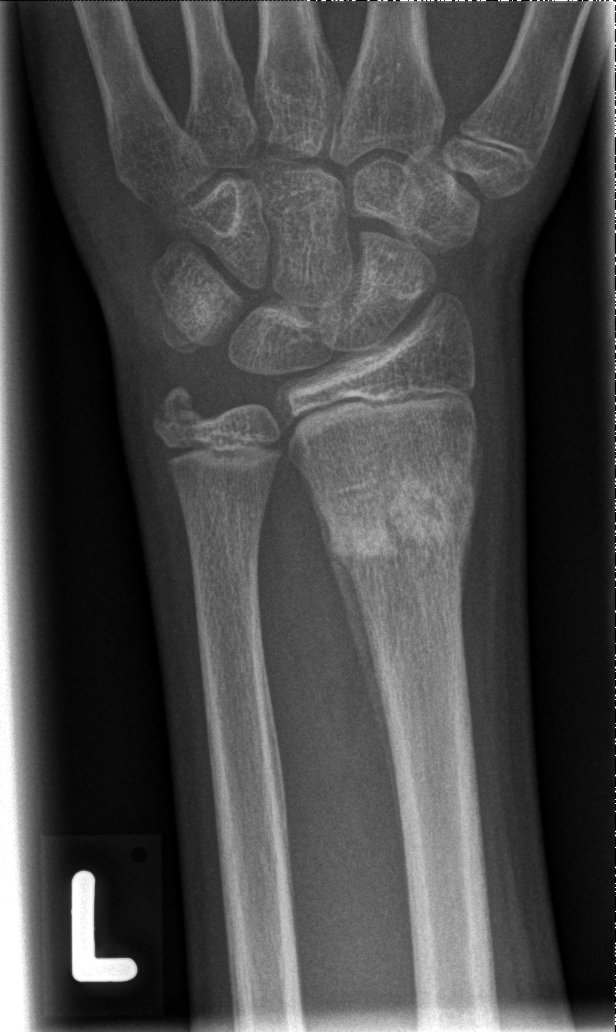
Lt plain radiograph of the wrist, PA/AP projection, 14.3-year-old male, 616x1032
Fx: [x1=322, y1=458, x2=481, y2=580], [x1=146, y1=375, x2=208, y2=436]
Periosteal thickening: [x1=329, y1=549, x2=414, y2=923]